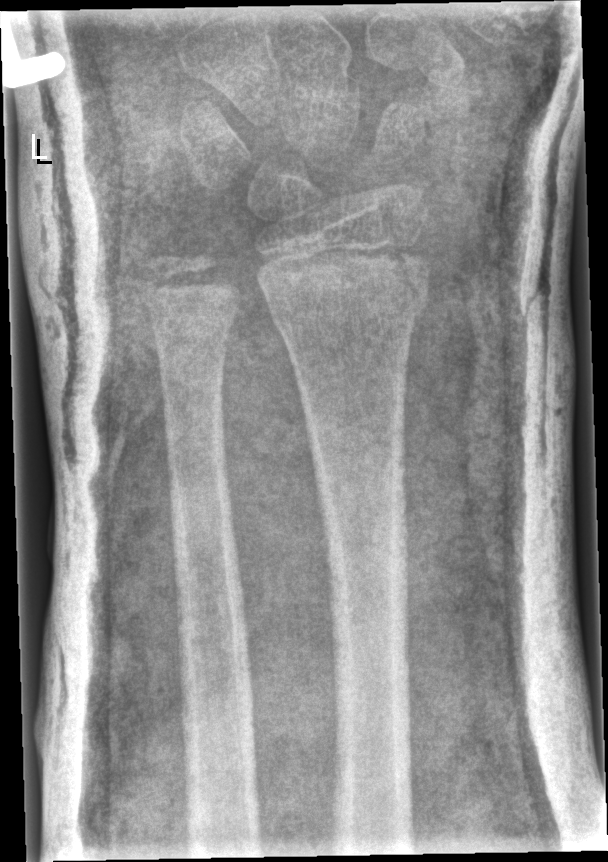 Frontal projection · left wrist X-ray · follow-up study · acquired on Siemens · 608x862
AO classification: 23r-E/2.1
bone fracture: 1 @ 253,237,437,336